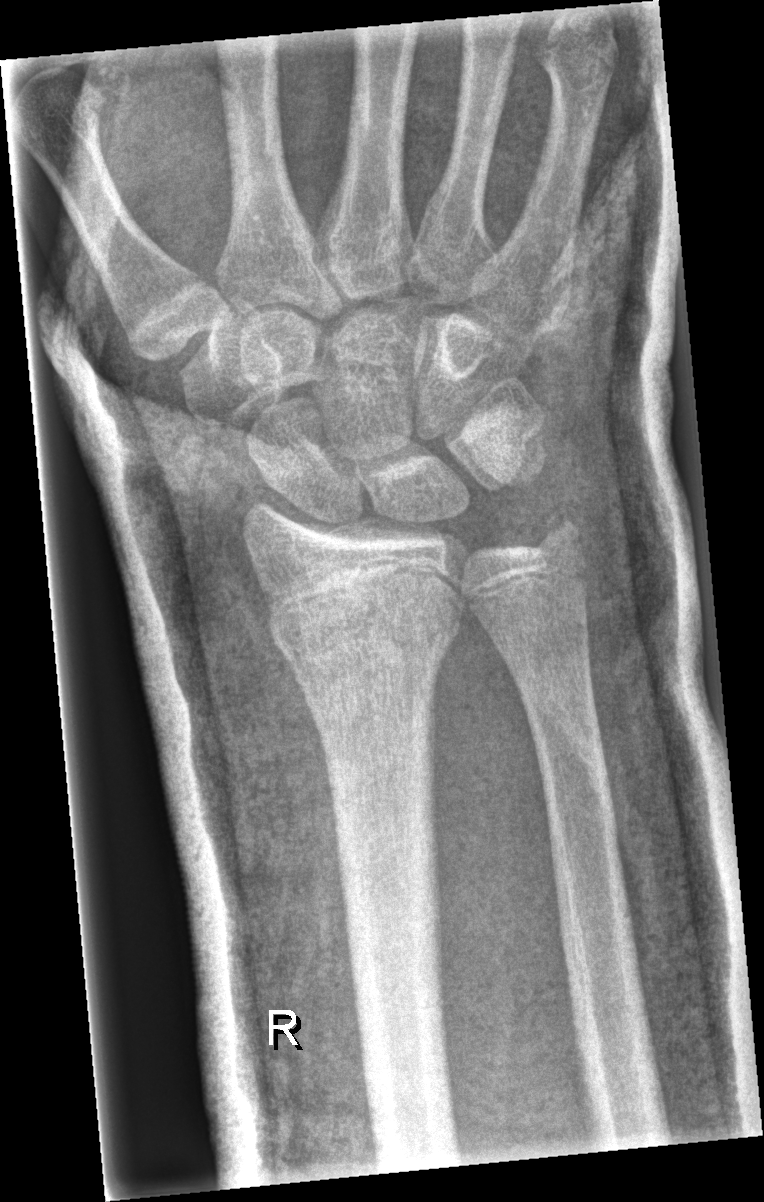

Posteroanterior projection | right wrist pediatric wrist radiograph | age 16 y, female | follow-up | imaged through cast —
FINDINGS: Fractures — <280,599>-<462,691>; <528,505>-<591,565>.